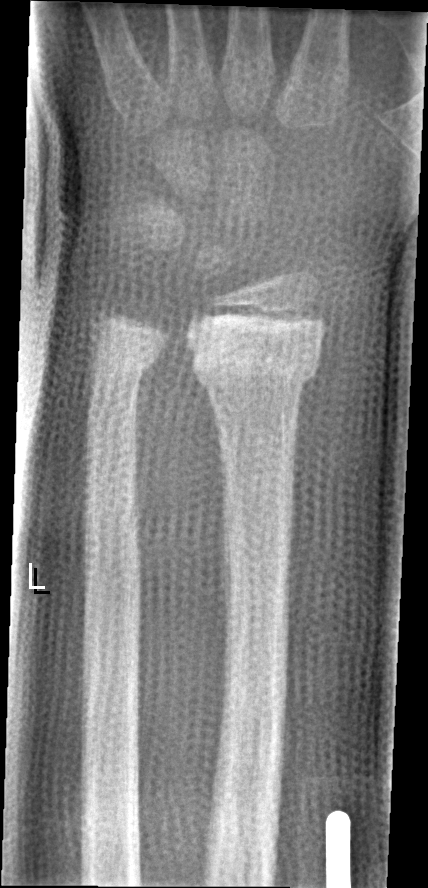

L pediatric wrist radiograph | frontal projection | pediatric patient (male, age 6.4) | subsequent exam | Siemens | image 61.6 mm wide.
- Boxes as x1,y1,x2,y2 (top-left / bottom-right, pixel units).
- Fx identified at [x1=189, y1=322, x2=328, y2=395], [x1=91, y1=319, x2=166, y2=383].
- AO code 23-M/3.1.